Lt wrist X-ray | AP | 8.1-year-old boy | acquired on Siemens.
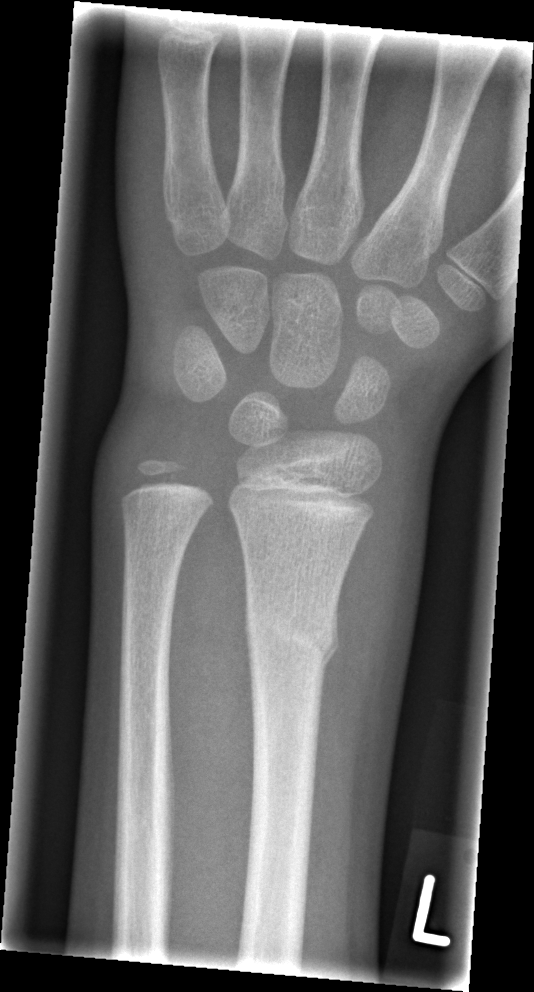 Q: Fracture present?
A: Bone fracture: (left=242, top=598, right=341, bottom=676)